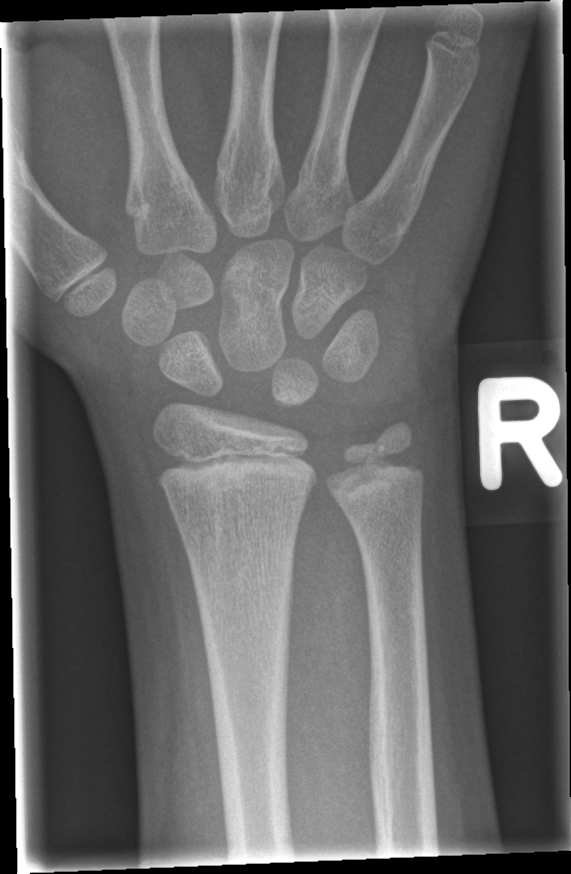

Right wrist plain film; AP projection; 9.2-year-old girl; initial study; acquired on Siemens
FINDINGS: Fracture: none labeled.